Lat · left wrist radiograph · pediatric patient (girl, age 5.6) · imaged through cast · 592 x 950 px.

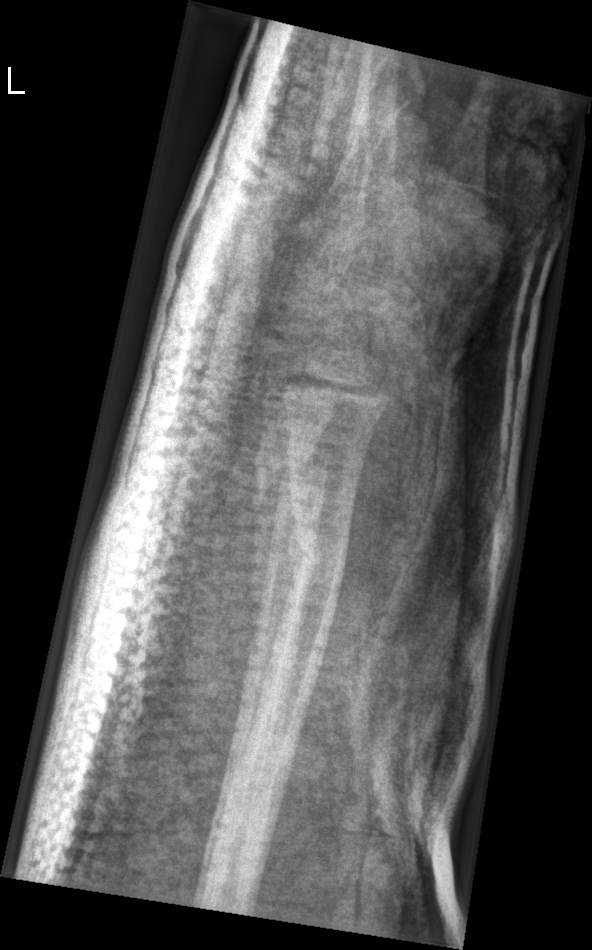

• Fracture classified AO/OTA 23r-M/2.1; 23u-M/3.1.
• Fx: <282,509>-<353,606>.